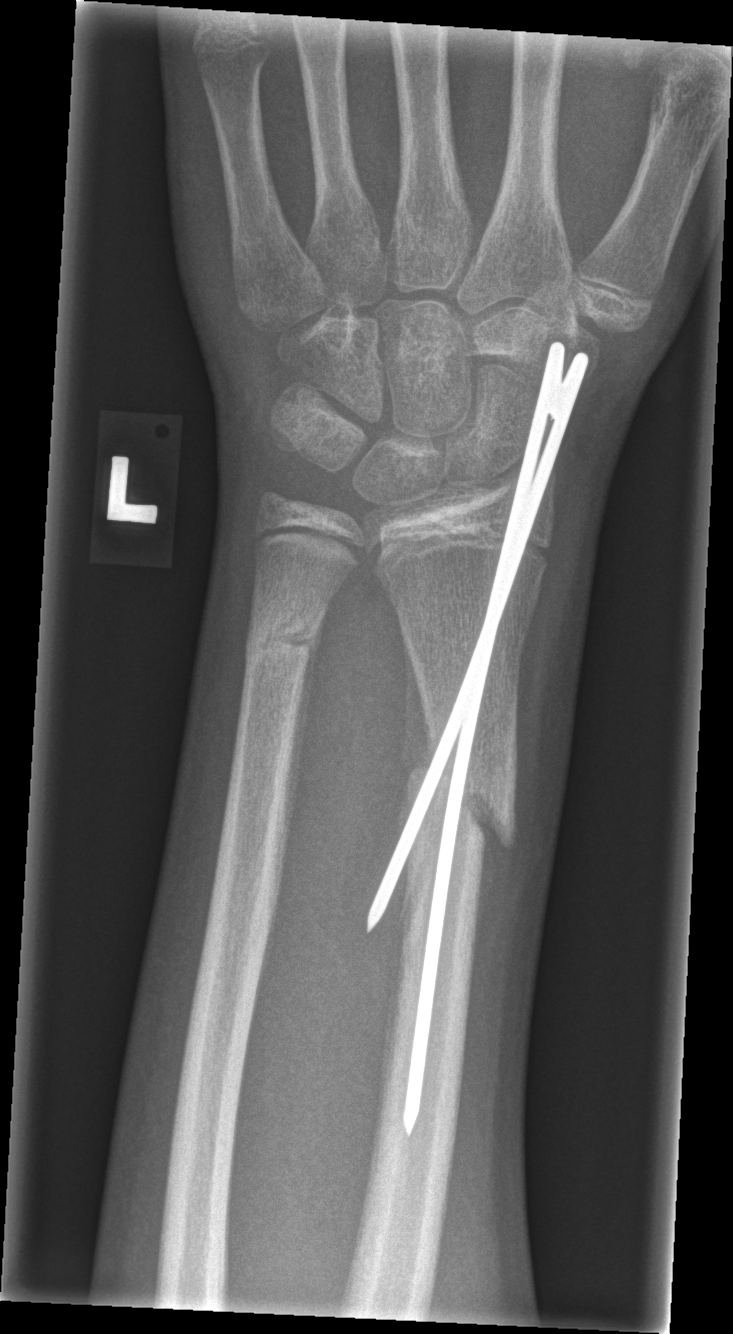 L wrist radiograph | frontal | subsequent exam —
Boxes as x1,y1,x2,y2 (top-left / bottom-right, pixel units). Periosteal reaction: [285, 606, 326, 846], [400, 625, 434, 807], [469, 828, 496, 978]. Fracture classified AO/OTA 22r-D/5.1; 23u-M/2.1. Fracture identified at [400, 748, 520, 862] [237, 595, 334, 676]. One metal at [367, 339, 587, 1137].